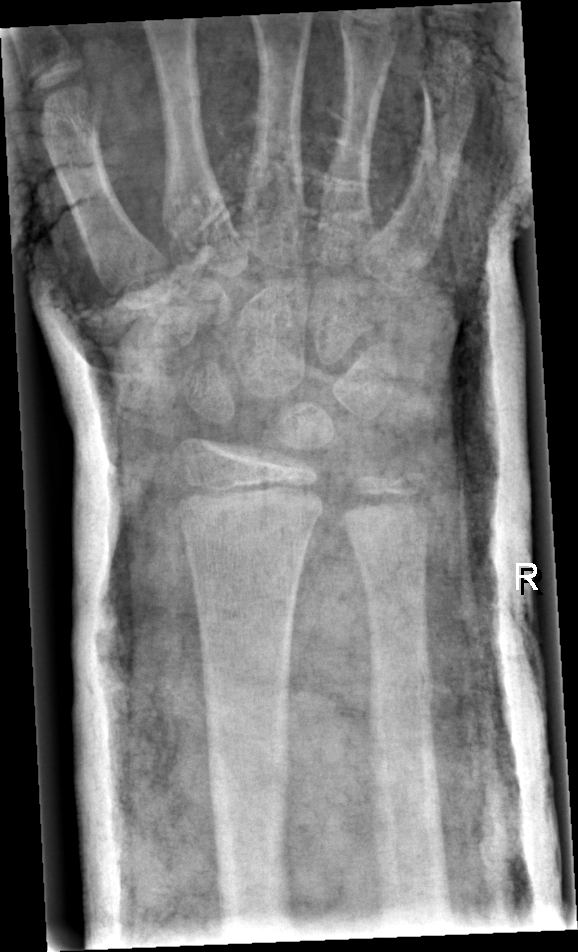

PA view; right wrist XR; pediatric patient (female, age 6.7); 578 x 952 px:
FINDINGS — Fracture: 364,652,438,724.